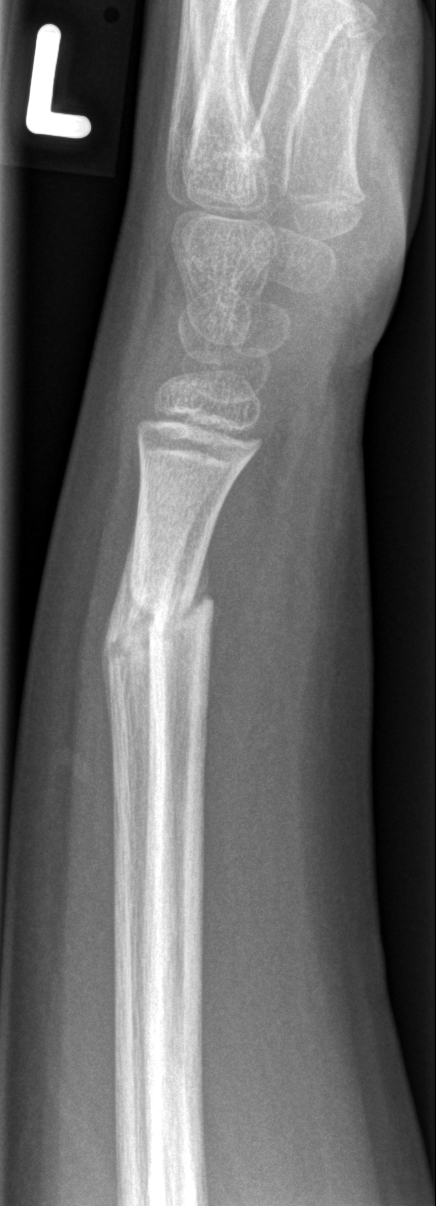
L wrist X-ray · lat view · pediatric patient (boy, age 10.5) · Siemens · 436 x 1206 px:
FINDINGS — (boxes as x1,y1,x2,y2 (top-left / bottom-right, pixel units)) AO/OTA classification: 23-M/3.1. Bone fracture: (left=129, top=594, right=220, bottom=637); (left=100, top=625, right=177, bottom=671). Decreased bone density (osteopenia).